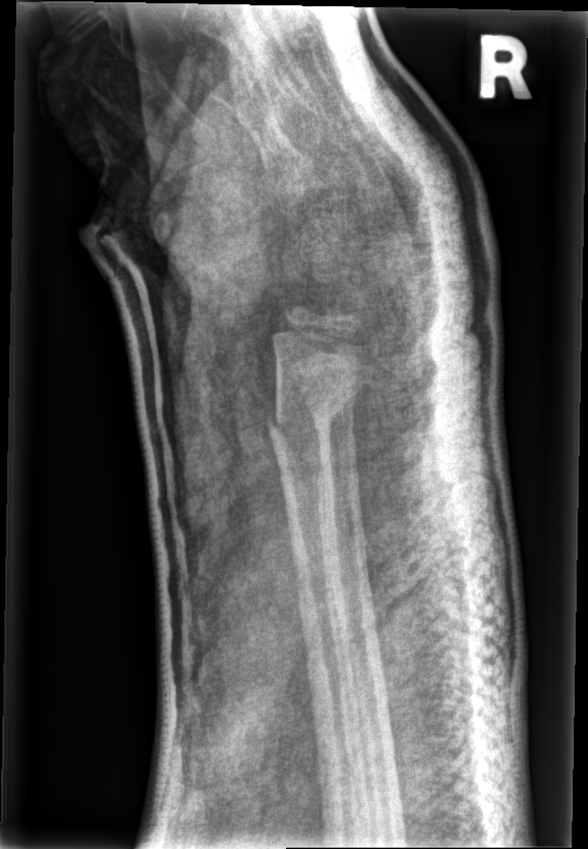
Lateral, Rt wrist radiograph, 5.8y F, imaged through cast, Siemens:
* Boxes as x1,y1,x2,y2 (top-left / bottom-right, pixel units).
* Fracture classified AO/OTA 23r-M/3.1; 23u-M/2.1.
* Bone fracture: (263, 393, 360, 488).